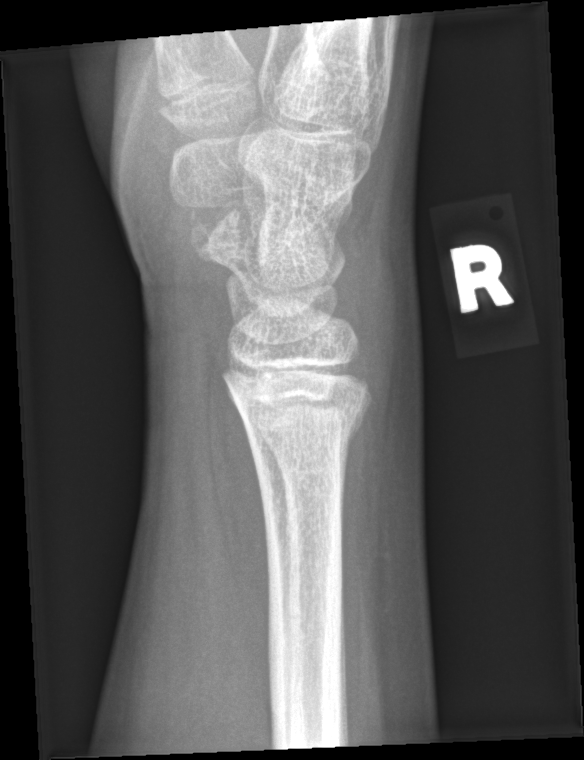

Lat view | Rt plain radiograph of the wrist | initial study:
Q: What is the AO/OTA classification?
A: Fracture classified AO/OTA 23r-M/2.1
Q: Locate any fractures.
A: One fracture at <232,390>-<375,465>